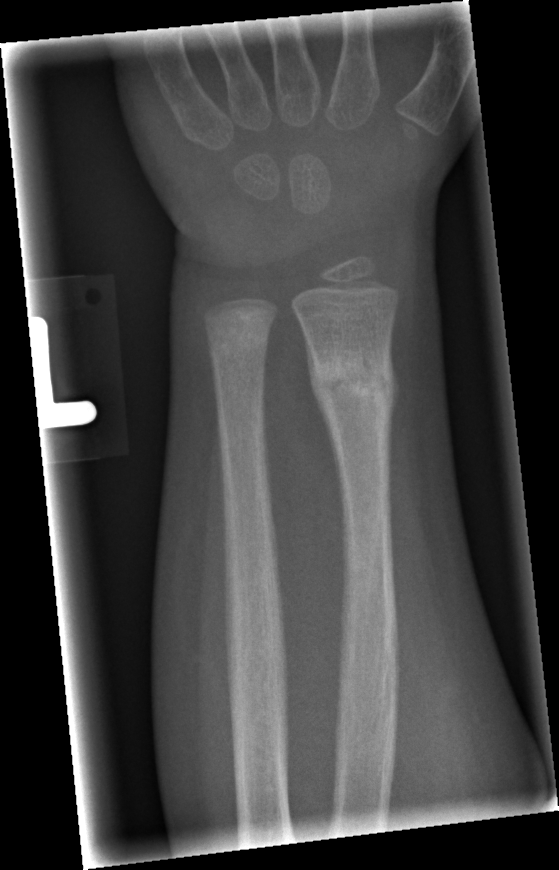
Left wrist plain film · posteroanterior · pediatric patient (girl, age 2.8) —
Periosteal reaction — 389,344,401,436. Decreased bone density (osteopenia). Bone fractures — 303,339,401,435 | 202,311,278,376.